Right wrist XR | lateral view | follow-up study | cast in situ | Siemens
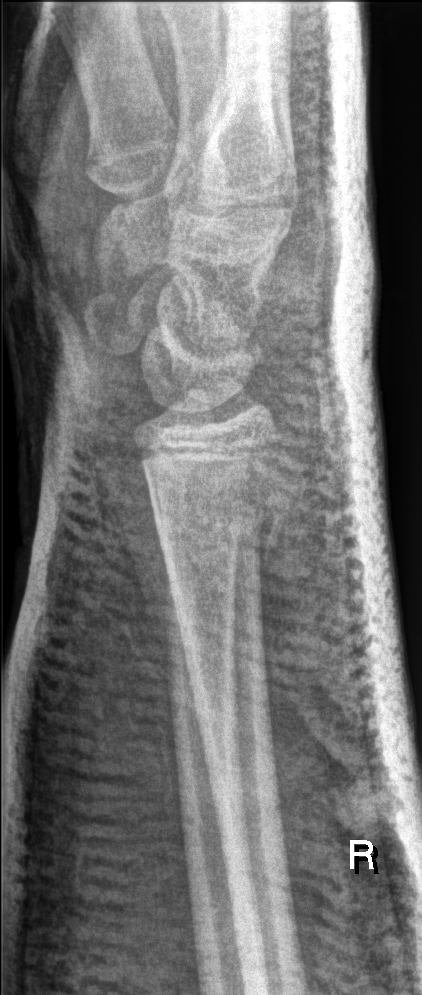 {
  "_coords": "boxes as x1,y1,x2,y2 (top-left / bottom-right, pixel units)",
  "ao": "23r-M/2.1",
  "fracture": "1 @ (152, 438, 308, 562)"
}